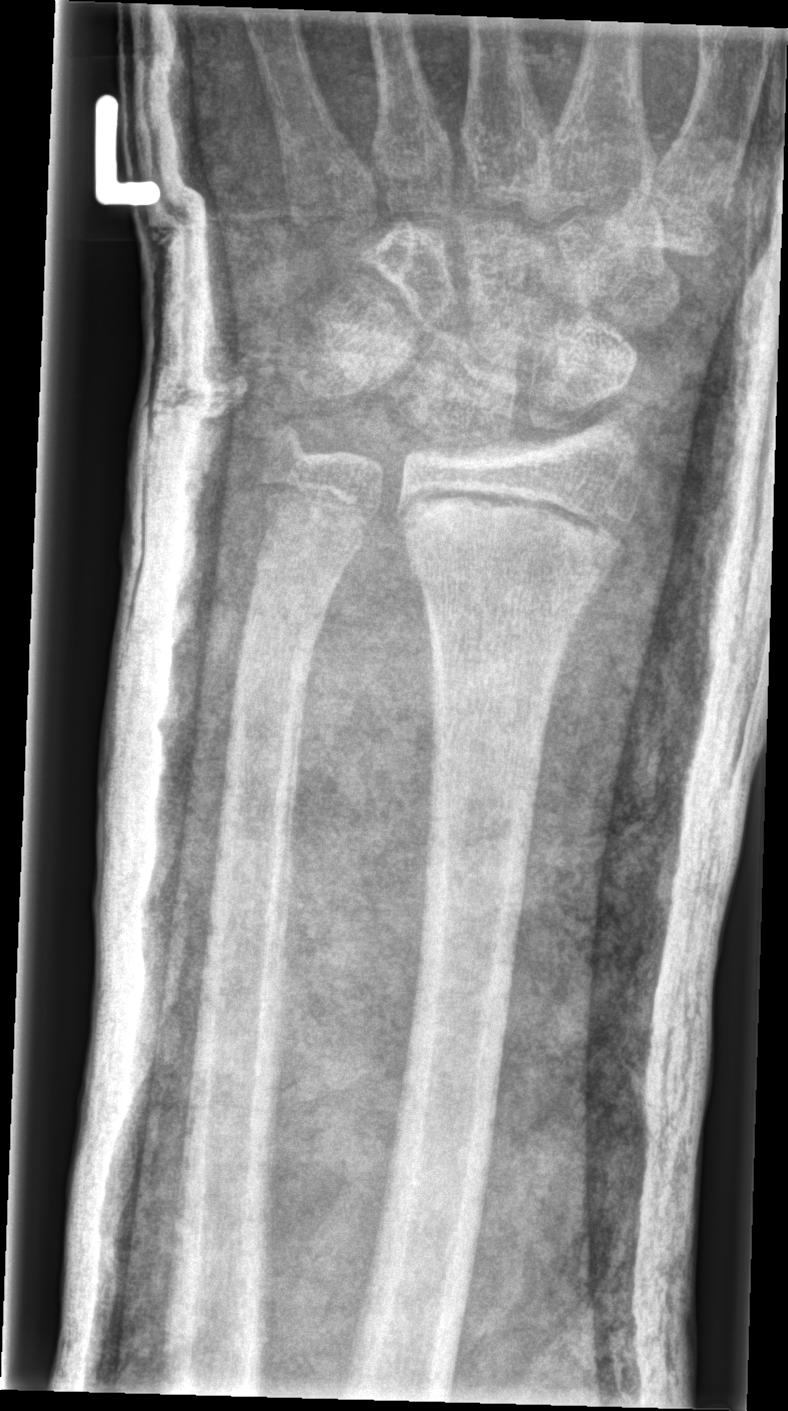
Left wrist plain film · frontal projection · 13.6-year-old boy —
Coordinates are [x1, y1, x2, y2] in image pixels.
Fracture classified AO/OTA 23r-E/2.1; 23u-M/2.1.
Two bone fractures at (left=391, top=484, right=642, bottom=572); (left=233, top=563, right=337, bottom=669).